PA projection | Lt plain radiograph of the wrist — 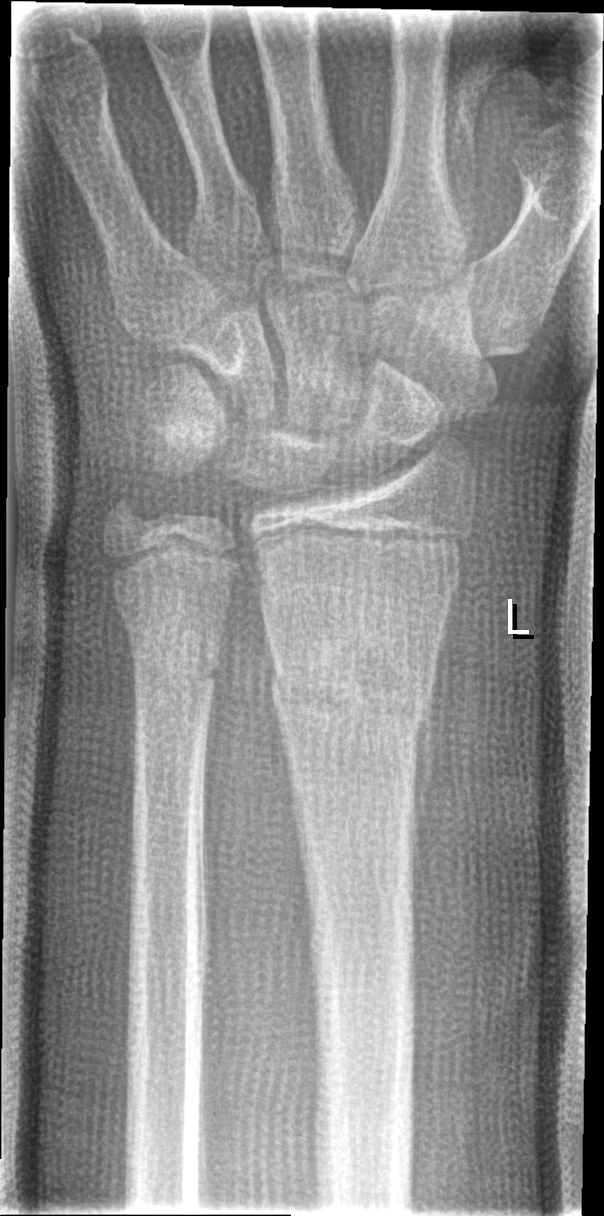

Bounding boxes in image-pixel xyxy.
Fracture: (265, 647, 435, 743) (126, 627, 227, 704).
Periosteal reaction — (406, 594, 451, 910).